Left wrist plain radiograph of the wrist; frontal view; male, 16.5 yo:
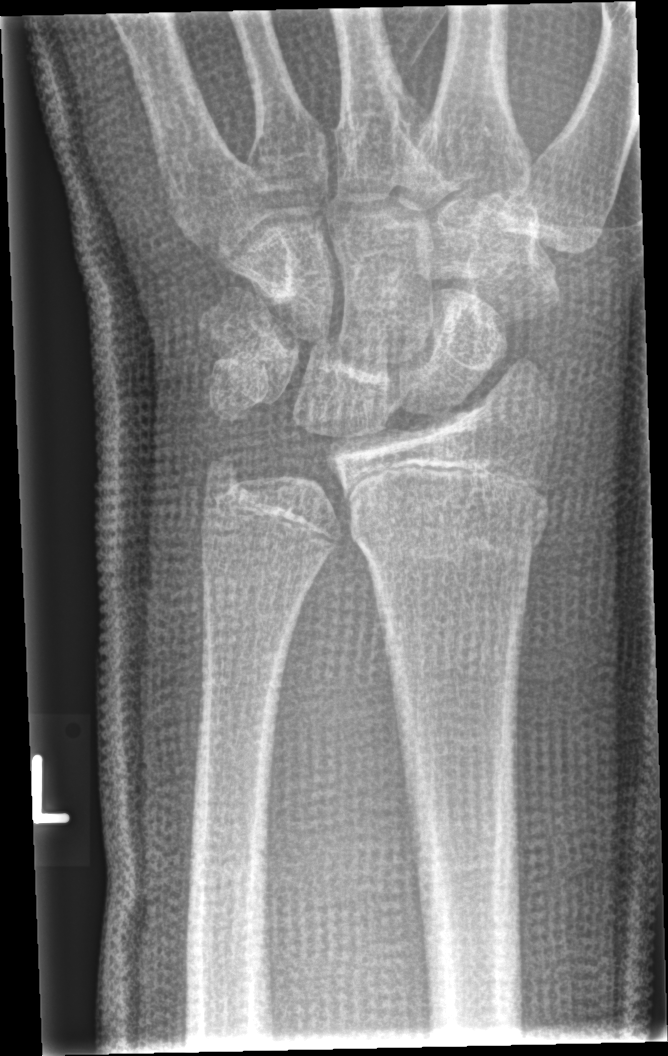

Findings: AO code 23r-M/3.1; 23u-E/7. Two Fx at bbox(351, 491, 553, 565) bbox(197, 445, 261, 504).